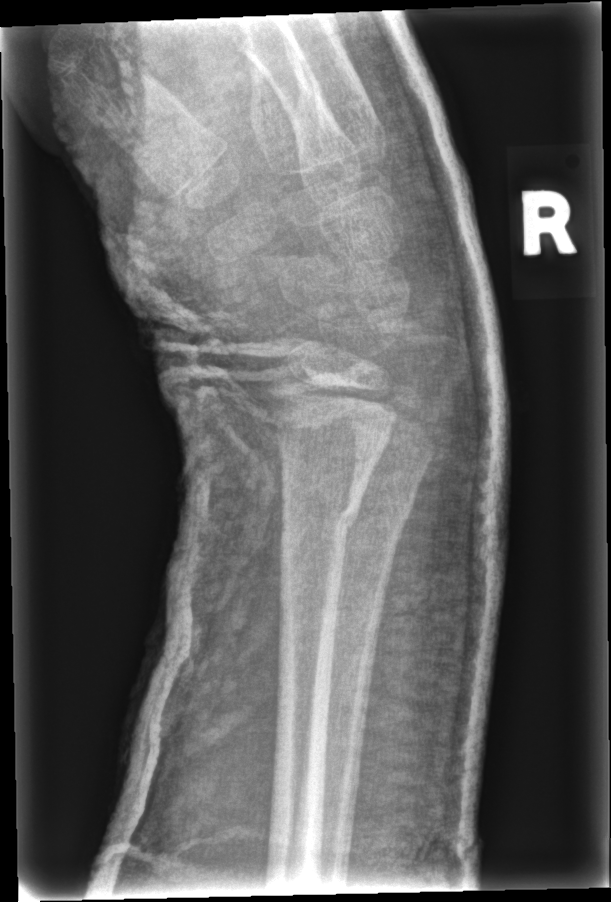
Lat view | R wrist X-ray | imaged through cast —
fracture = 343 492 418 548; 279 497 365 545
AO/OTA = 23r-M/2.1